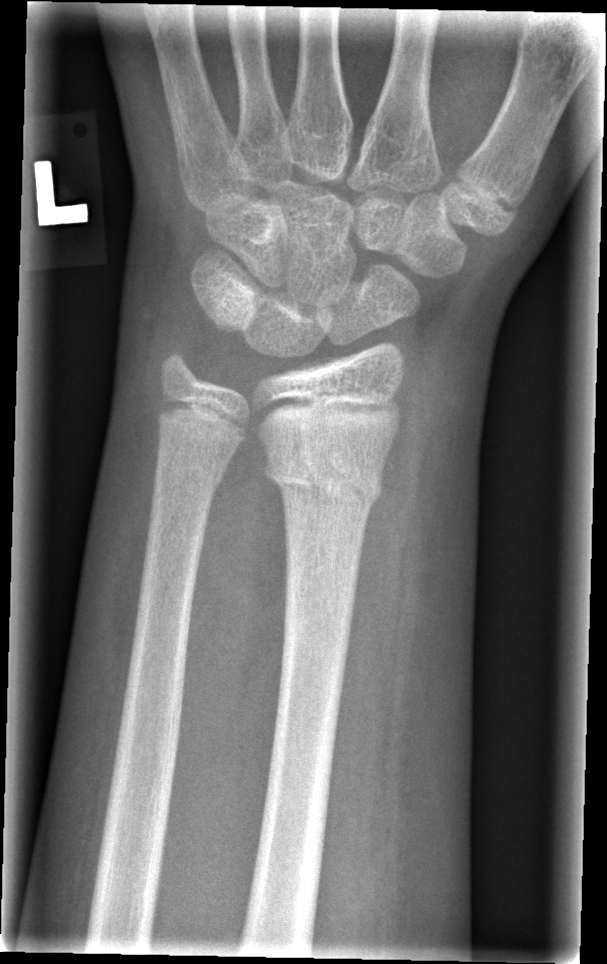
Lt plain radiograph of the wrist | PA projection | presentation radiograph | 607x964.
(pixel coordinates, top-left origin, xyxy)
AO classification = 23r-M/3.1; 23u-M/2.1
Fx = [x1=263, y1=439, x2=385, y2=511], [x1=150, y1=439, x2=232, y2=497]